Lateral projection; Rt wrist XR.

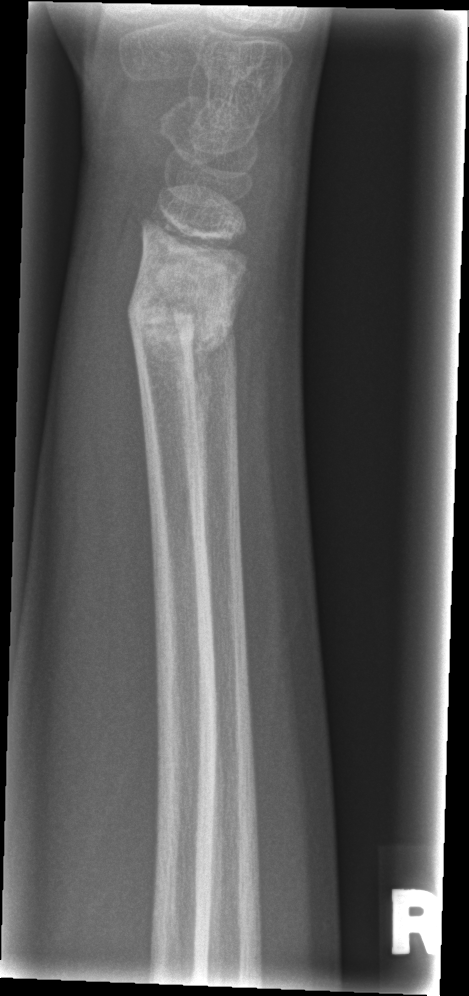
Boxes as x1,y1,x2,y2 (top-left / bottom-right, pixel units).
Periosteal thickening identified at bbox(192, 333, 220, 534).
AO code 23-M/3.1.
Fracture — bbox(128, 247, 244, 403).